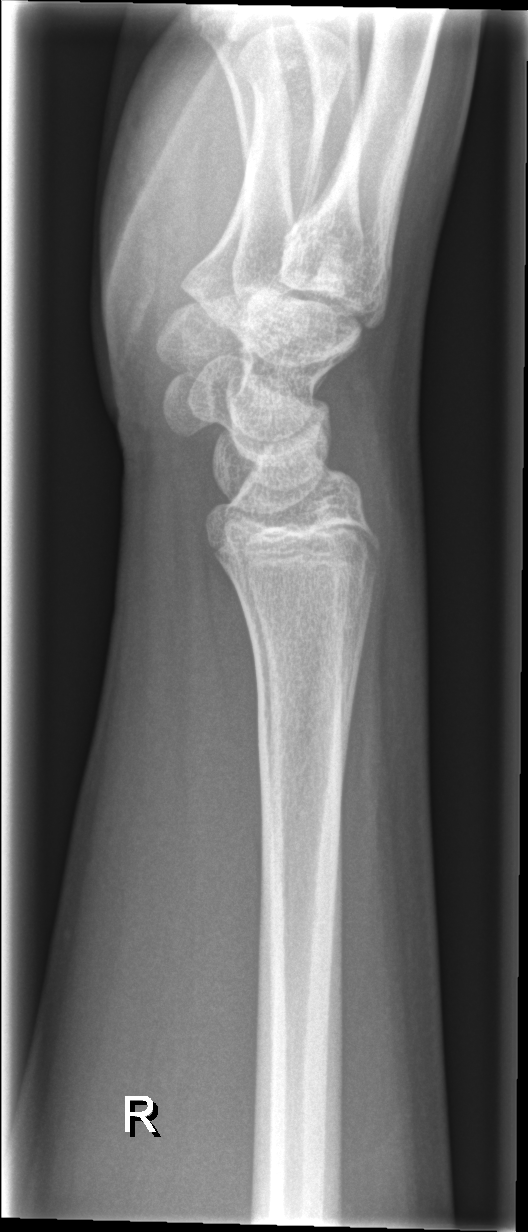

Lateral | R wrist X-ray | 12.7-year-old female:
Bone fracture = none labeled